Lateral view; right pediatric wrist radiograph; 12.8y M; Siemens; 419 by 712 pixels. 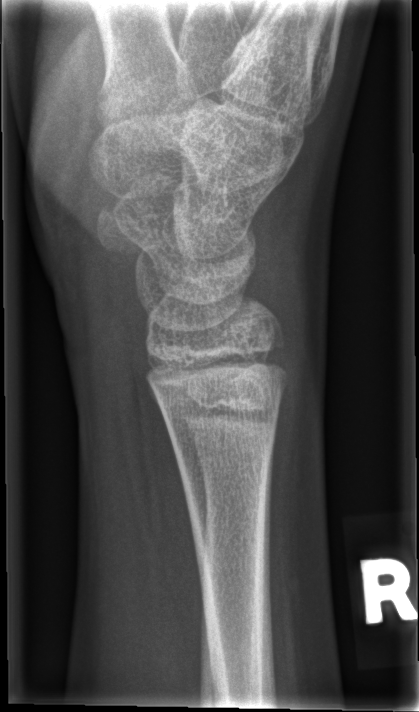

Q: Is there a fracture?
A: No fracture annotation